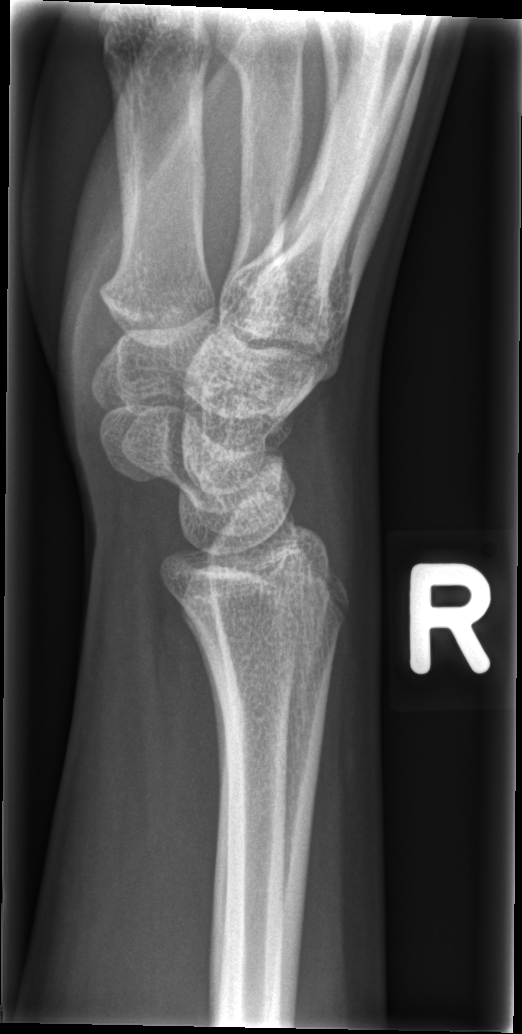
Rt wrist XR | lat view | 16.3y F.
  fracture: none labeled